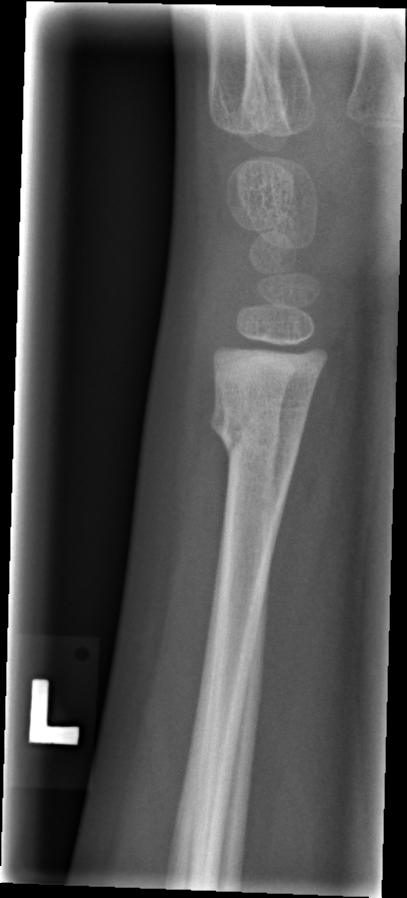
Left wrist radiograph | lat | male, 5 yo | 58.6 mm image width —
- Bone fracture identified at [x1=205, y1=400, x2=310, y2=465].
- AO/OTA classification: 23-M/2.1.